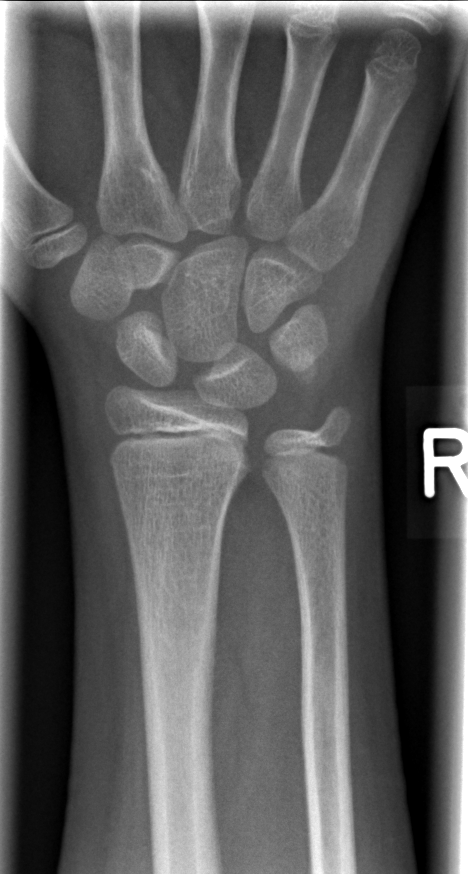 Rt wrist plain film; posteroanterior; girl, 9.2 yo; index exam —
Fx = none labeled